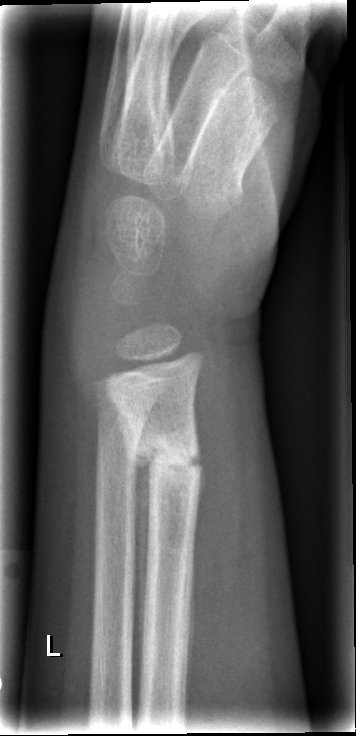
Lat projection, left wrist X-ray, girl, 3.4 yo:
bone fracture: (left=120, top=427, right=203, bottom=497)
osteopenia: present
AO classification: 23r-M/3.1; 23u-M/2.1
periosteal new bone: 1 @ (left=187, top=398, right=206, bottom=532)